Left wrist radiograph | PA/AP projection | age 5.4 y, girl | 518 x 872 px — 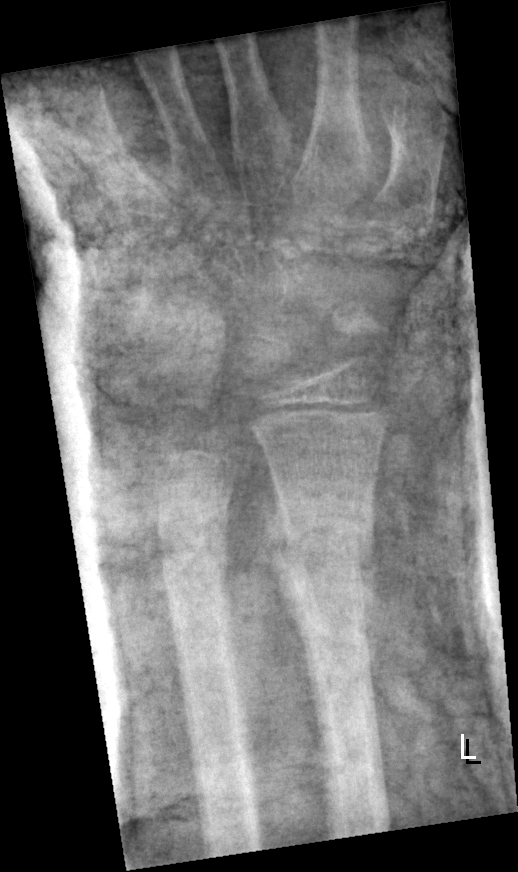
Fracture: <270,497>-<378,612> <155,496>-<231,586>
Periosteal reaction: 3 @ <257,470>-<328,749>, <355,530>-<381,716>, <212,501>-<230,627>
AO code: 23-M/3.1